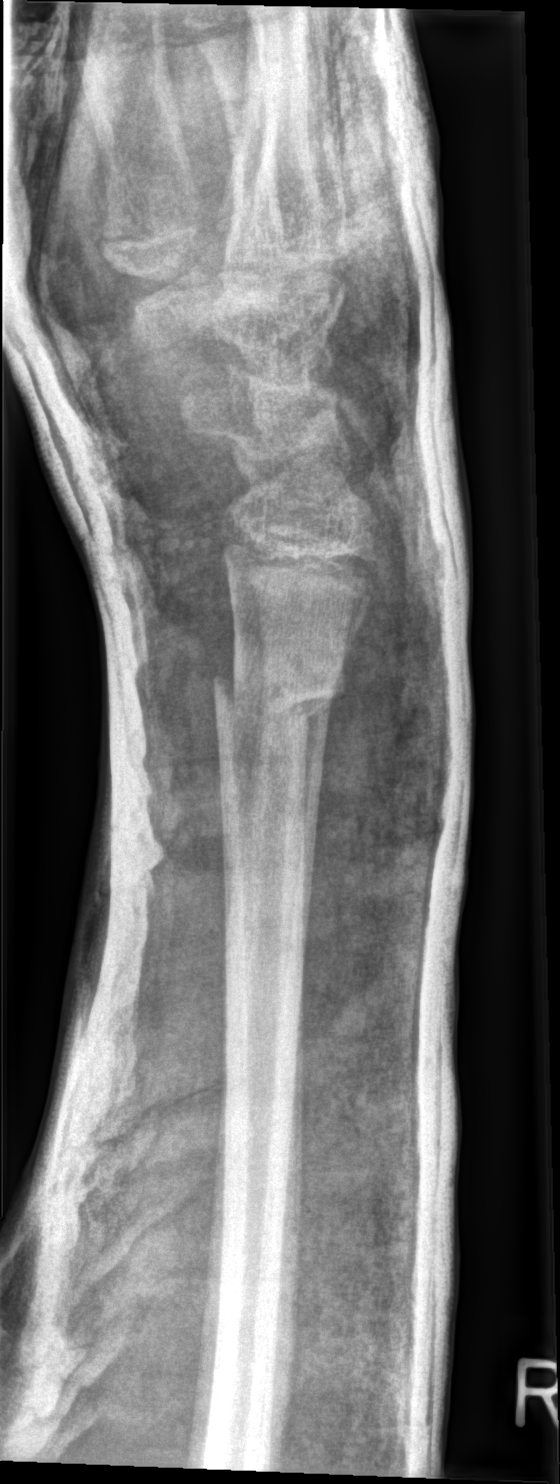
Lat view, R pediatric wrist radiograph, 12-year-old male, cast present —
Q: Any fracture seen?
A: One fracture at (left=203, top=647, right=346, bottom=766)